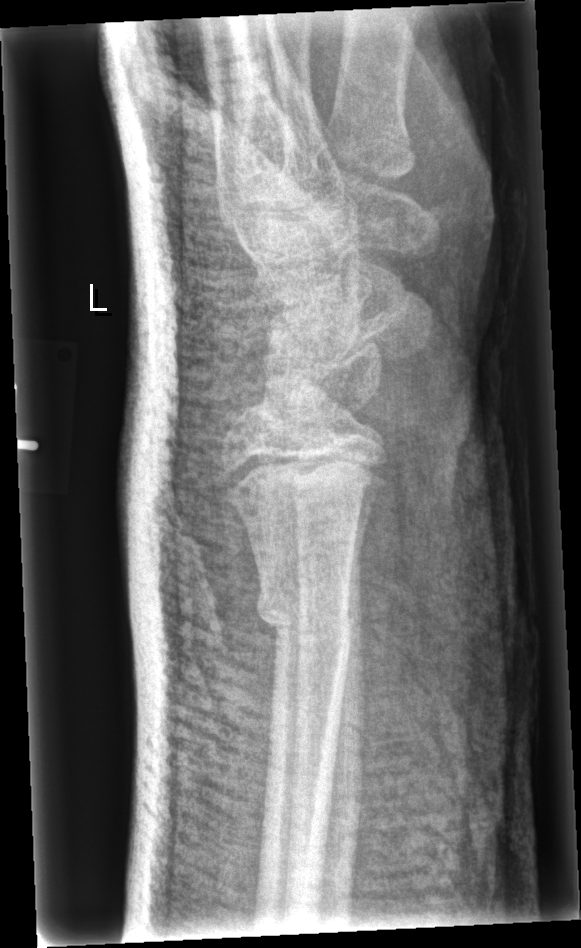
Lat, Lt wrist XR, 10.9-year-old female, cast in situ.
AO/OTA = 23r-M/3.1; 23u-E/7
Fx = 254,593,353,654